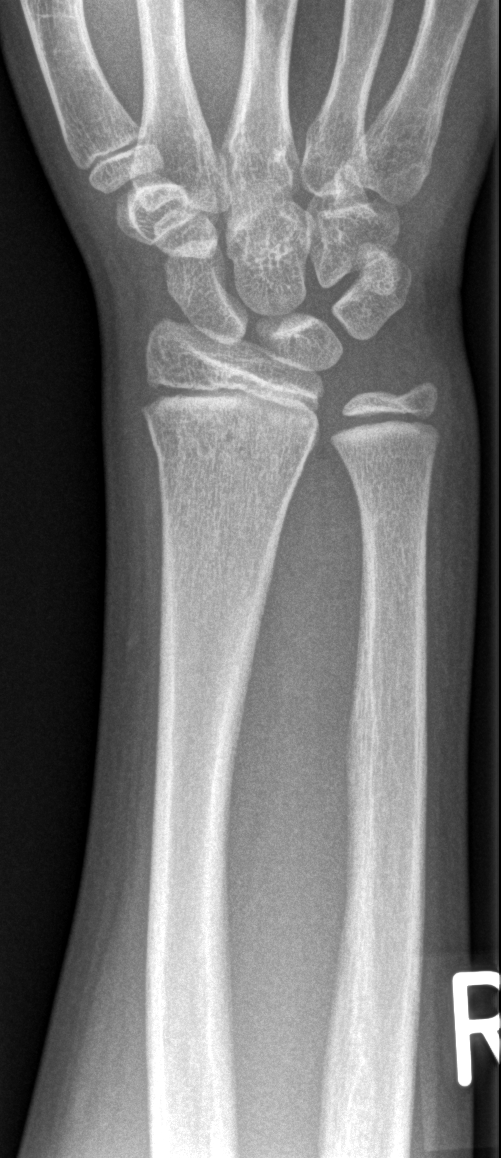
AP projection; Rt wrist XR —
* Coordinates are [x1, y1, x2, y2] in image pixels.
* One fracture at (left=140, top=398, right=319, bottom=471).
* AO/OTA classification: 23r-M/2.1.